Lat; left plain radiograph of the wrist; acquired on Siemens; image size 476x772 — 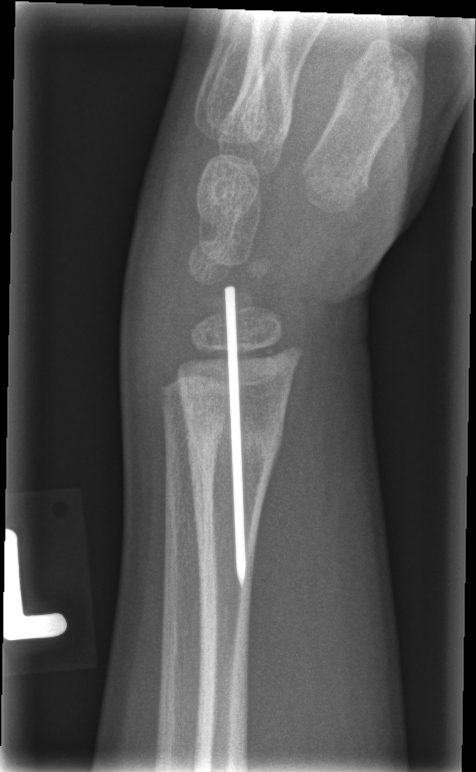
{"metal": "1 @ (left=224, top=280, right=247, bottom=590)", "osteopenia": "present", "ao": "23r-M/3.1", "fracture": "(left=182, top=402, right=285, bottom=464)"}